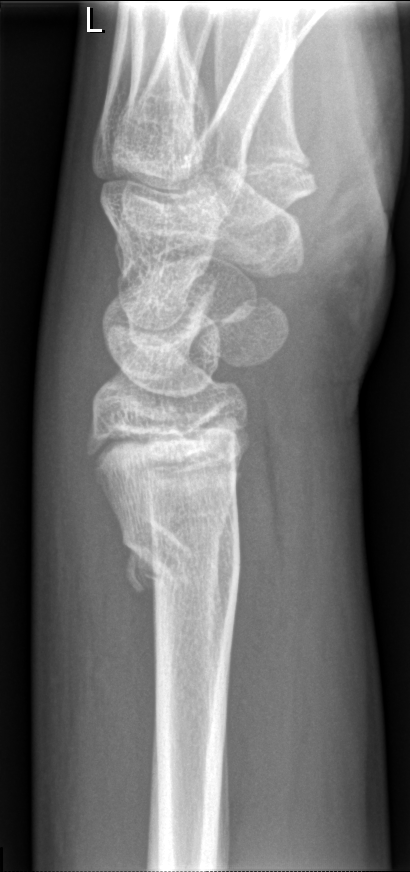 Lt pediatric wrist radiograph; lateral projection; boy, 14.2 yo
- Coordinates are [x1, y1, x2, y2] in image pixels.
- AO/OTA classification: 23r-M/3.1; 23u-E/7.
- One Fx at (left=117, top=504, right=245, bottom=620).